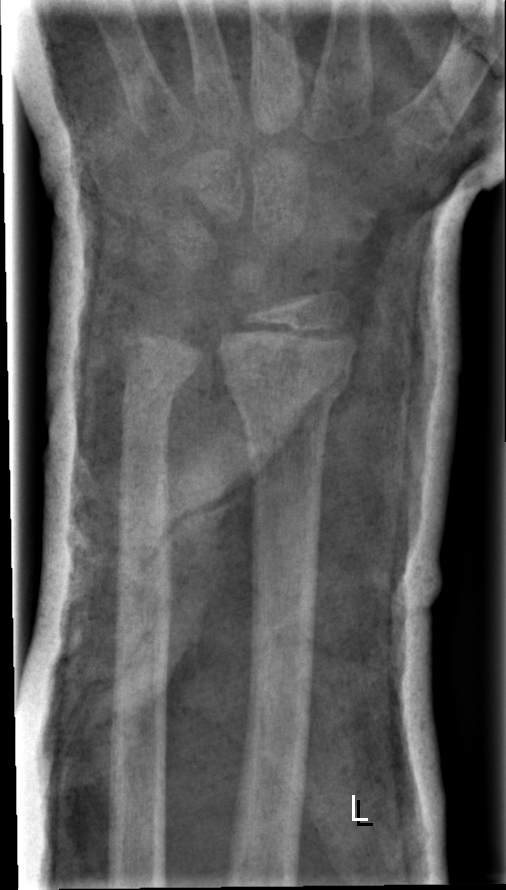

Lt wrist XR; PA/AP projection; age 6.4 y, boy; subsequent exam; imaged through cast —
Q: Any fracture seen?
A: Two Fx at [x1=219, y1=352, x2=356, y2=408]; [x1=118, y1=353, x2=200, y2=406]
Q: What is the AO/OTA classification?
A: Fracture classified AO/OTA 23-M/3.1